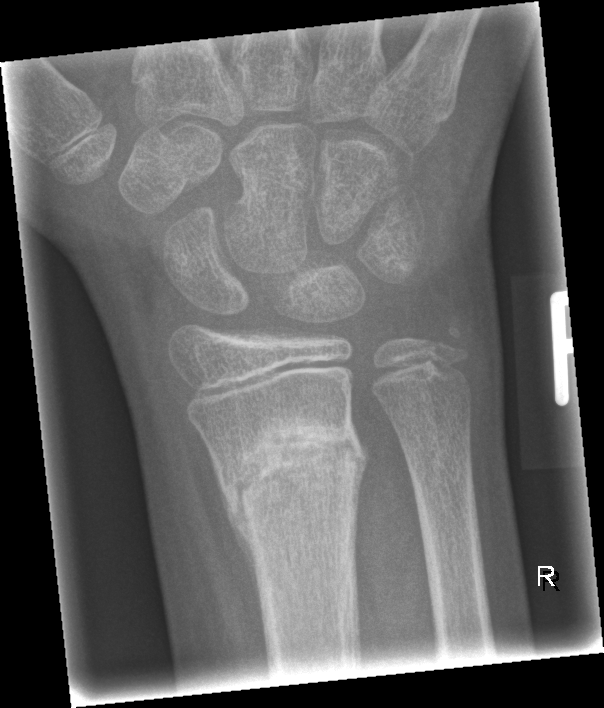

Right wrist plain film | frontal view | age 11.9 y, boy | image 87.0 mm wide.
  # bounding boxes in image-pixel xyxy
  fracture: [x1=214, y1=410, x2=371, y2=534]; [x1=413, y1=312, x2=475, y2=372]
  periostealreaction: 2 @ [x1=212, y1=459, x2=267, y2=639], [x1=352, y1=415, x2=371, y2=562]
  osteopenia: present
  ao: 23r-M/3.1; 23u-E/7